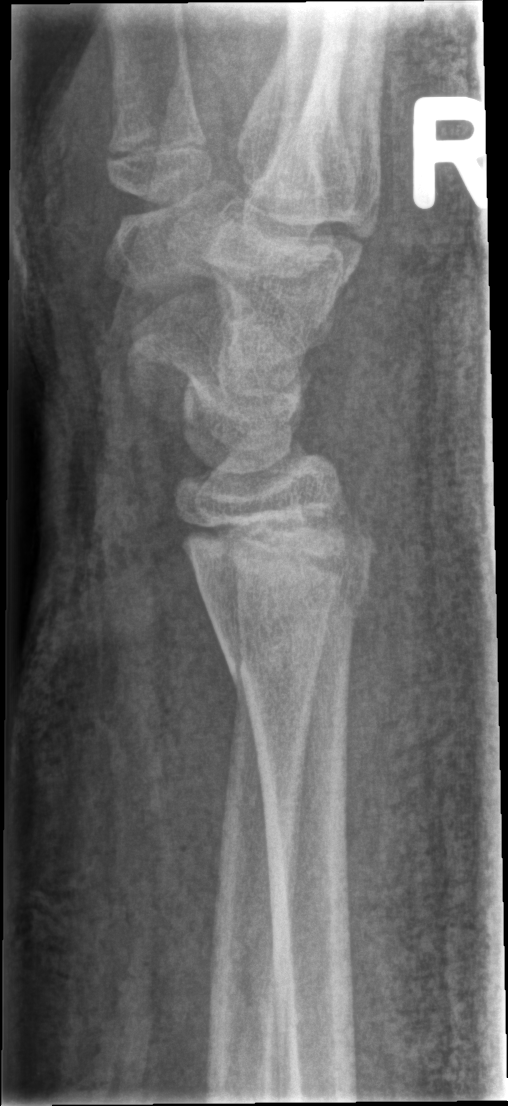 Right wrist X-ray; lateral; pediatric patient (boy, age 15.4); follow-up; image size 508x1106
• Bounding boxes in image-pixel xyxy.
• AO/OTA classification: 23r-E/2.1.
• Fracture — (191, 539, 376, 717).